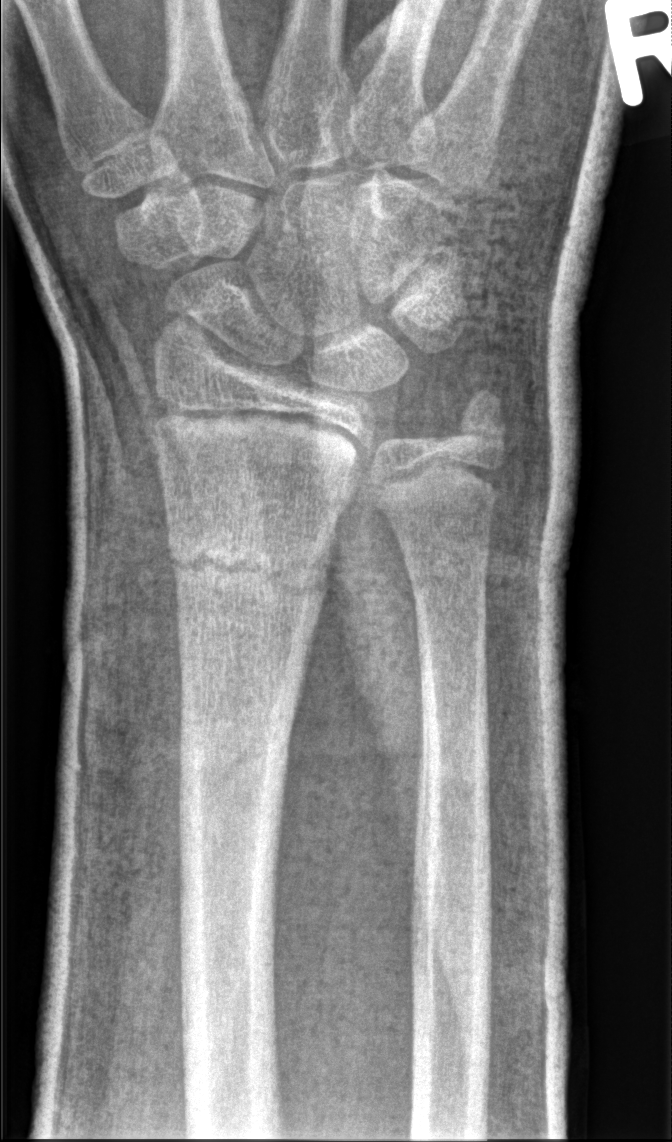
PA projection · right wrist plain film · 13.1y M · cast present · 672 x 1142 px
Two Fx at (left=161, top=517, right=335, bottom=622); (left=449, top=378, right=515, bottom=459).
AO/OTA classification: 23r-M/3.1; 23u-E/7.